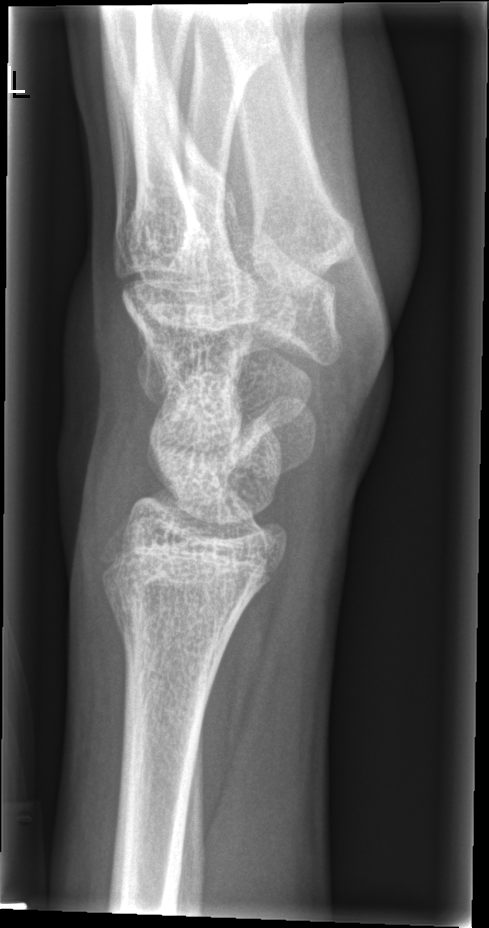
L pediatric wrist radiograph · lateral · pediatric patient (boy, age 17.3) · presentation radiograph.
Findings: (boxes as x1,y1,x2,y2 (top-left / bottom-right, pixel units)) Fx: (98, 570, 241, 663). Fracture classified AO/OTA 23r-M/2.1.